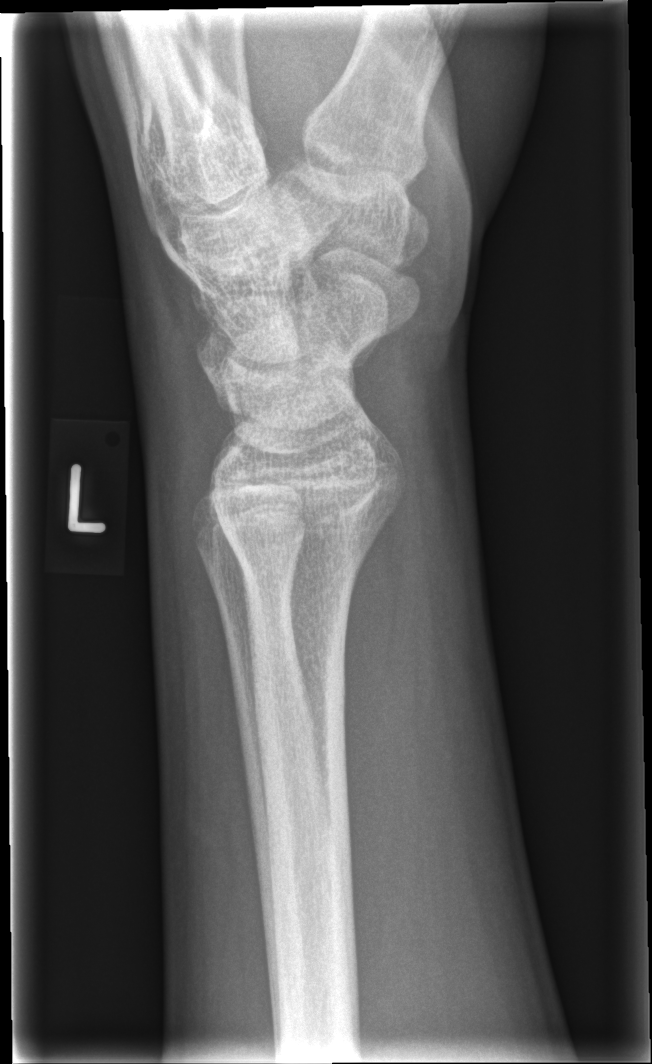
Lt wrist X-ray; lat view —
FINDINGS — No fracture labeled.